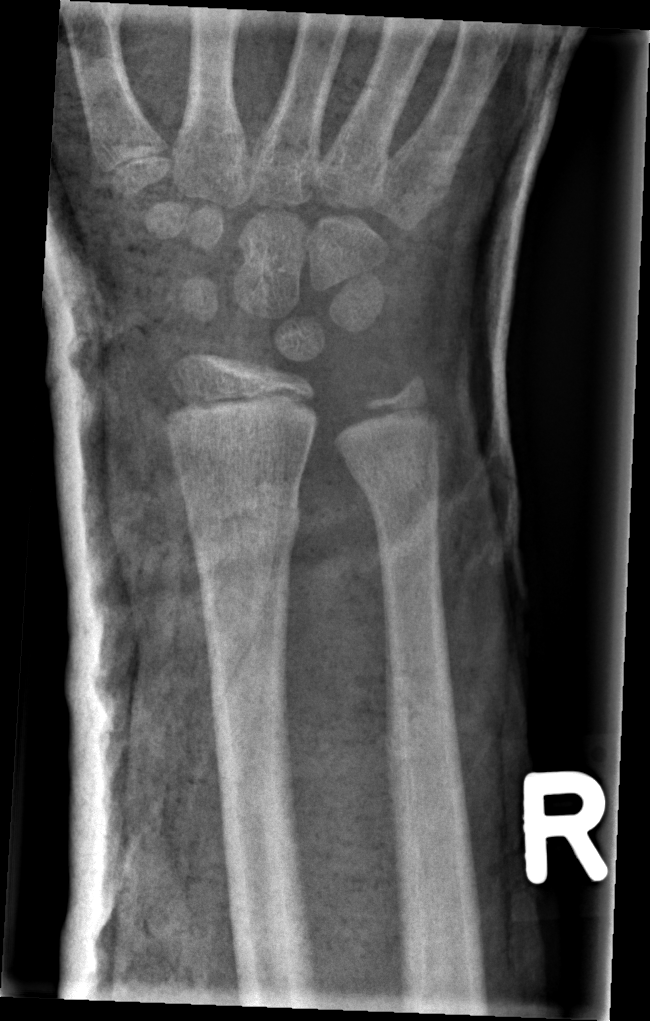

Posteroanterior projection, Rt pediatric wrist radiograph, in cast, 650 x 1021 px —
Fx: [352, 446, 444, 536]; [187, 490, 303, 560].
AO code 23r-M/3.1; 23u-M/2.1.